Right wrist XR · posteroanterior · image width 106.1 mm:

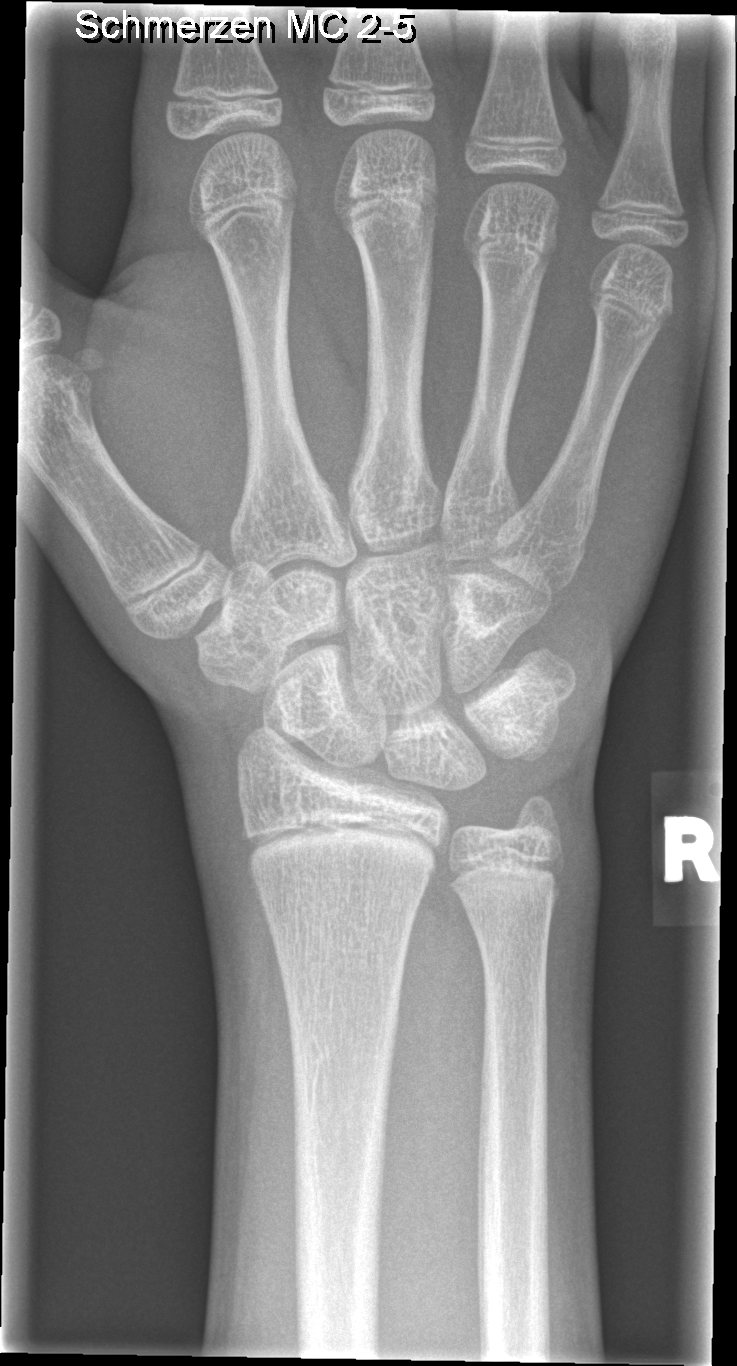   fracture: none labeled